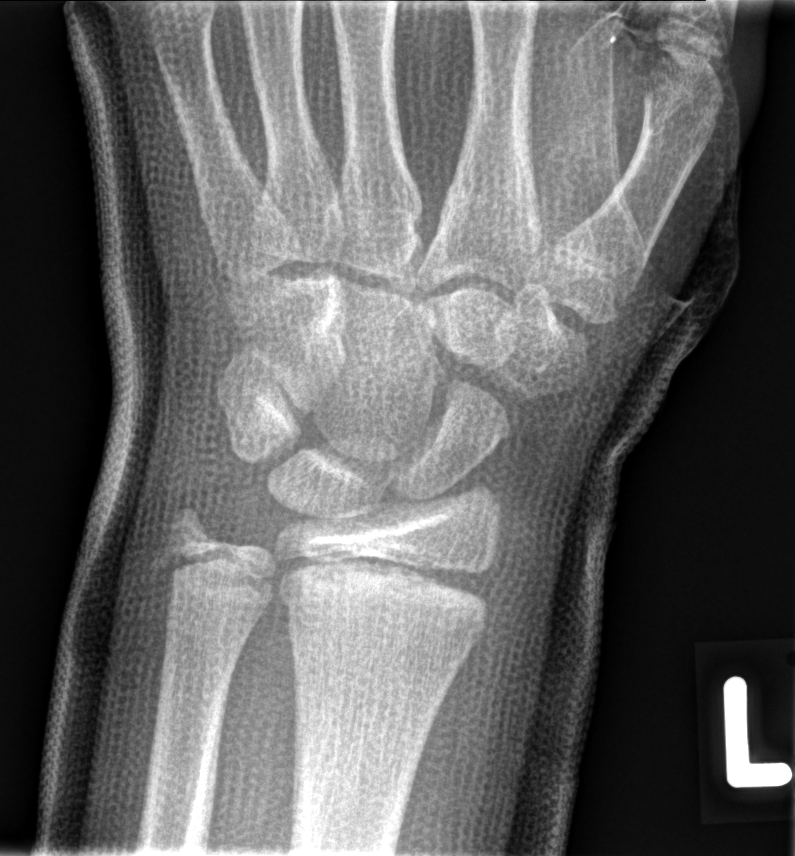
Lt wrist radiograph · PA/AP projection · Siemens · 795 x 856 px —
(boxes as x1,y1,x2,y2 (top-left / bottom-right, pixel units))
AO/OTA: 23r-E/2.1
Fx: 276,548,495,651